Lat projection, Lt pediatric wrist radiograph, 487 x 888 px
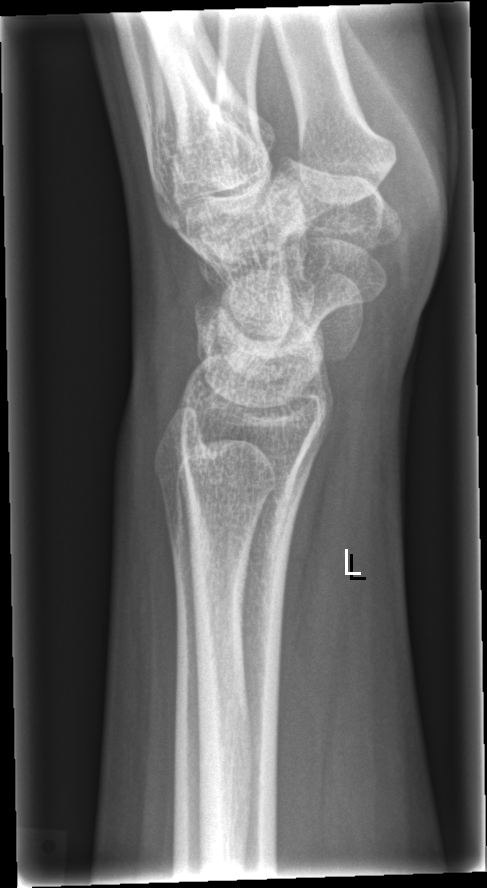 Bone fracture: none labeled